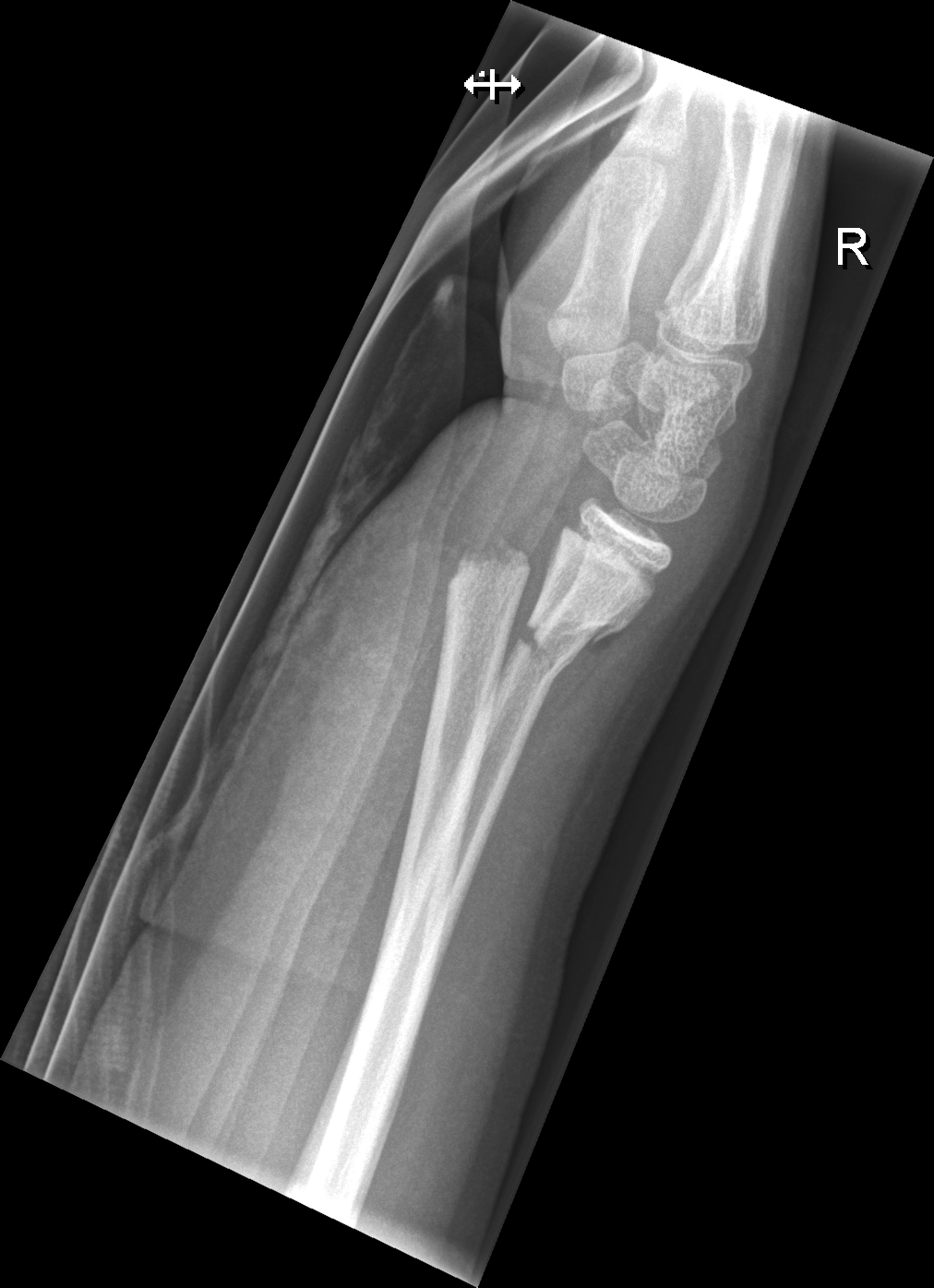

Lat view; right wrist radiograph; 9.3y F; image 145.7 mm wide; 934 x 1288 px:
  fracture: (446, 531, 632, 648); (510, 610, 591, 680)